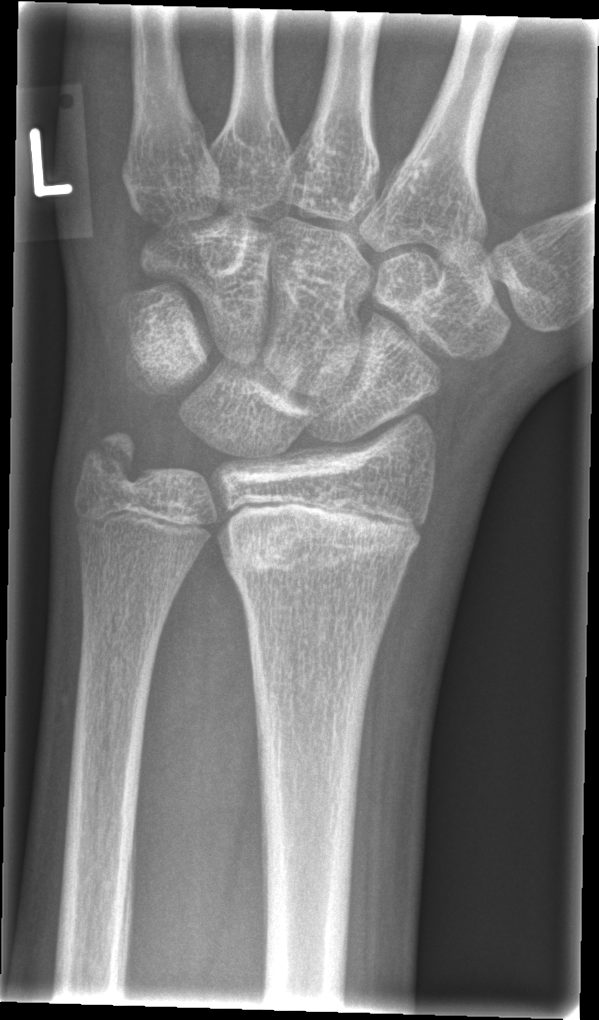

PA projection · left wrist X-ray · Siemens · image 86.3 mm wide —
Boxes as x1,y1,x2,y2 (top-left / bottom-right, pixel units). Fractures — (215, 500, 422, 577) (73, 424, 157, 503). Reduced bone mineral density.